Lat view · left wrist XR · female, 7.4 yo · acquired on Siemens.

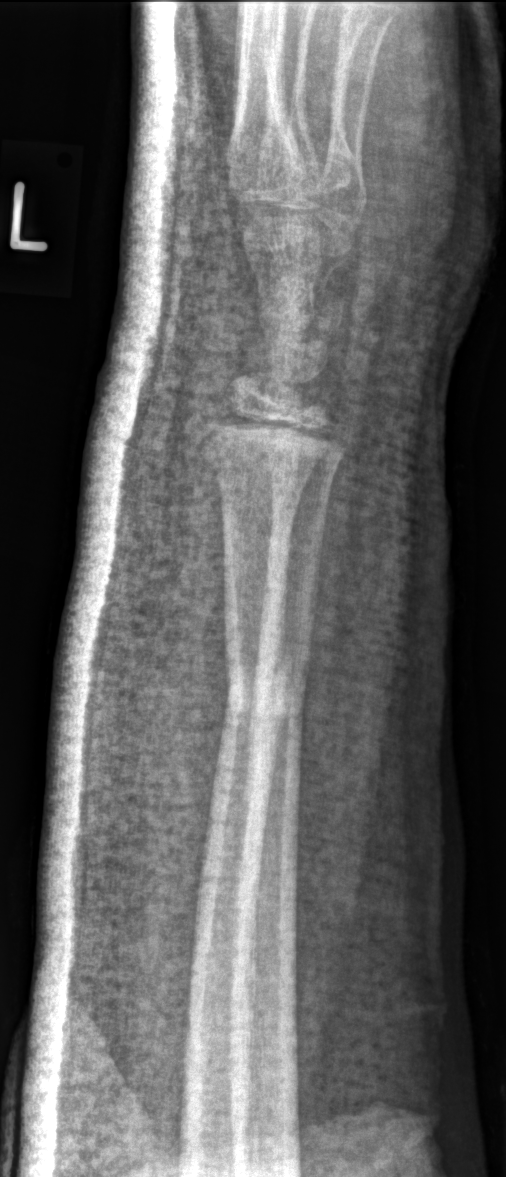

(coordinates are [x1, y1, x2, y2] in image pixels)
AO classification: 22r-D/4.1; 22u-D/2.1
Bone fracture: 1 @ <223,657>-<307,733>